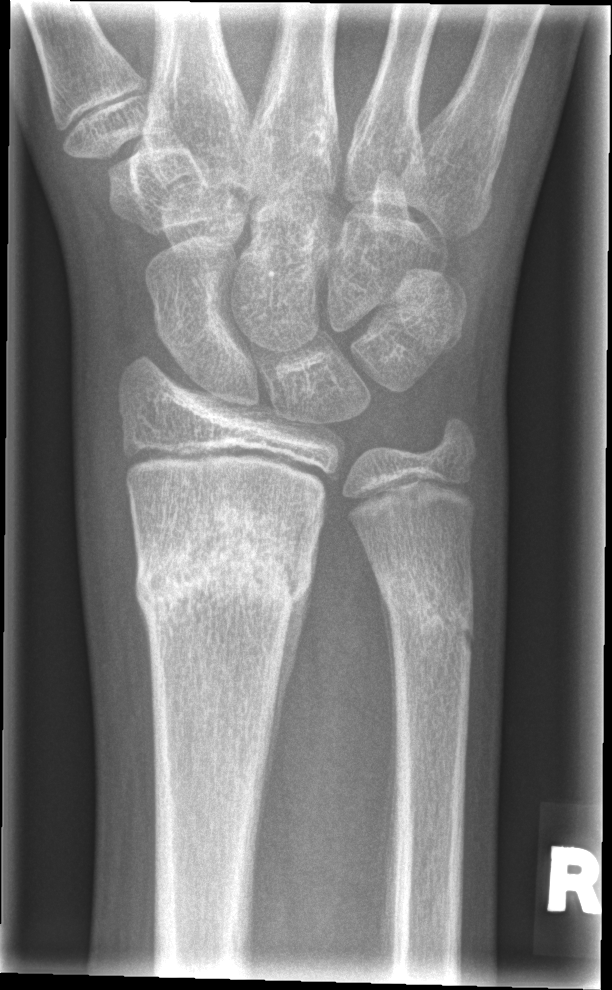 Right plain radiograph of the wrist · frontal.
{
  "periostealreaction": "[258, 523, 321, 841] [381, 591, 399, 843]",
  "fracture": "[130, 506, 319, 638], [379, 557, 478, 675]"
}